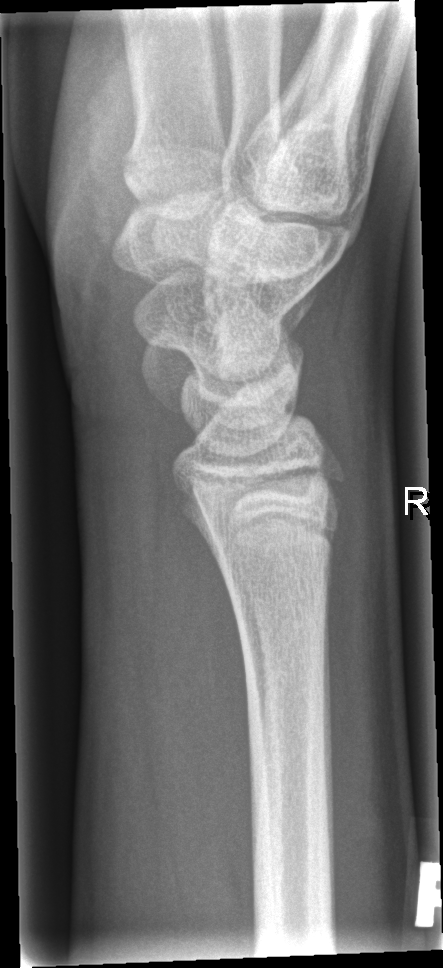

Right wrist X-ray · lat view · male, 14.5 yo · 443 x 968 px —
{
  "fracture": "none labeled",
  "pronatorsign": "(139, 427, 268, 916)"
}